L wrist XR, PA, male, 11.8 yo —

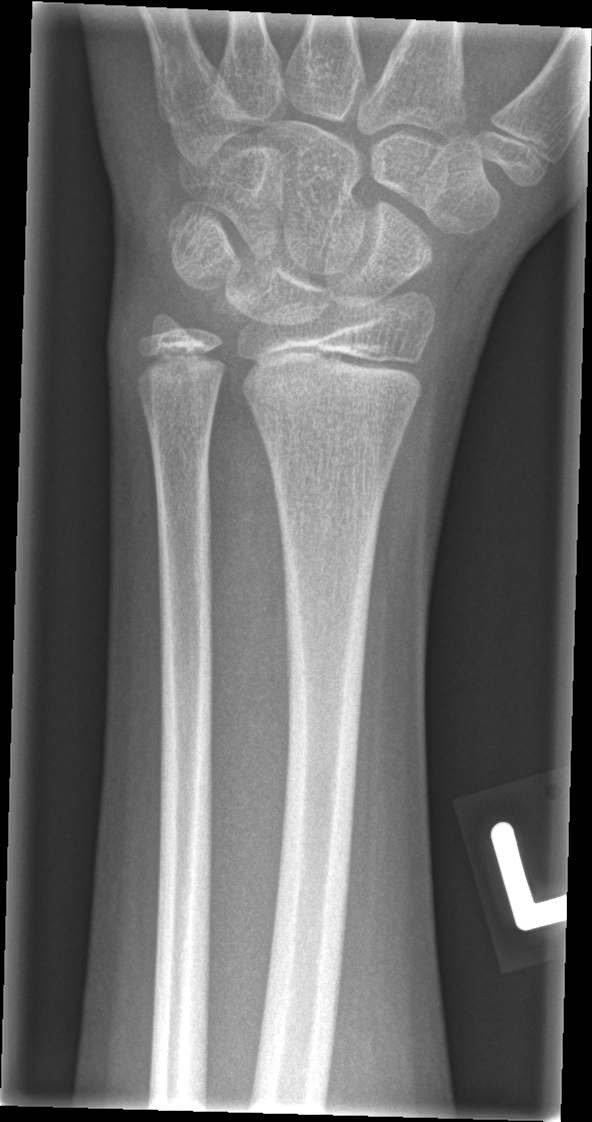
fracture = present but not clearly seen in this view